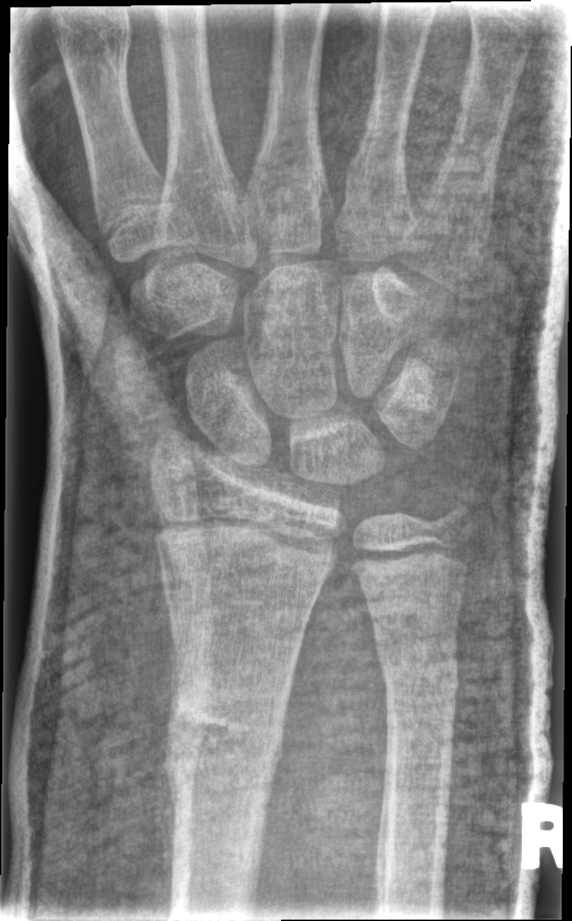

AP, right wrist plain film, follow-up, Siemens:
Fracture classified AO/OTA 23-M/2.1.
Two fractures at bbox(162, 671, 288, 766); bbox(378, 648, 461, 711).